Posteroanterior view | R wrist XR | subsequent exam
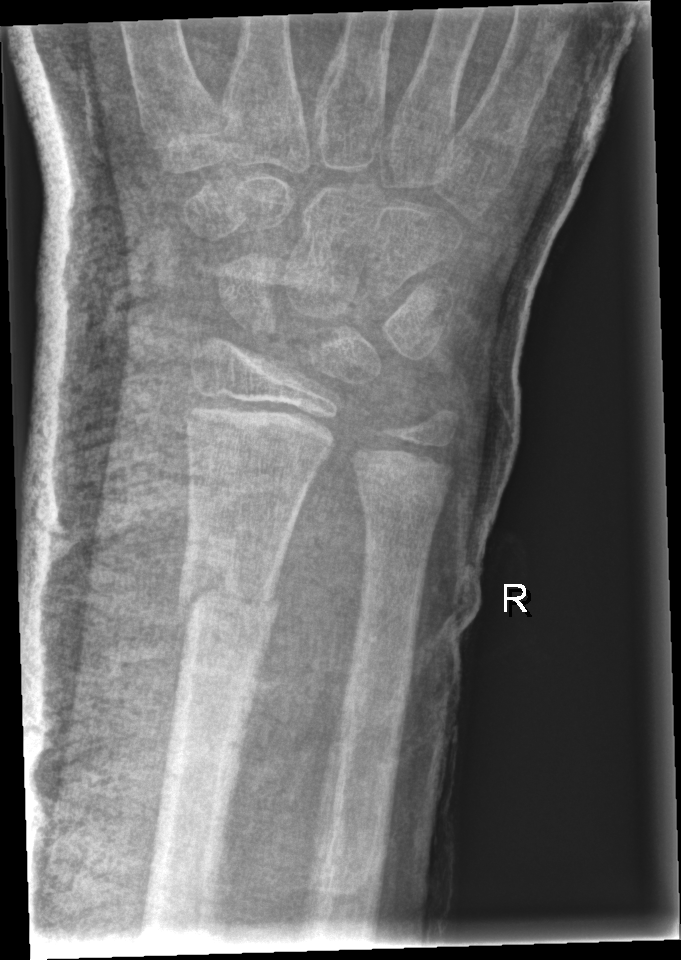

FINDINGS: Fx identified at (173, 558, 284, 637) (352, 469, 450, 519). Fracture classified AO/OTA 23r-M/3.1; 23u-M/2.1.